Posteroanterior projection · R plain radiograph of the wrist · image width 104.5 mm.
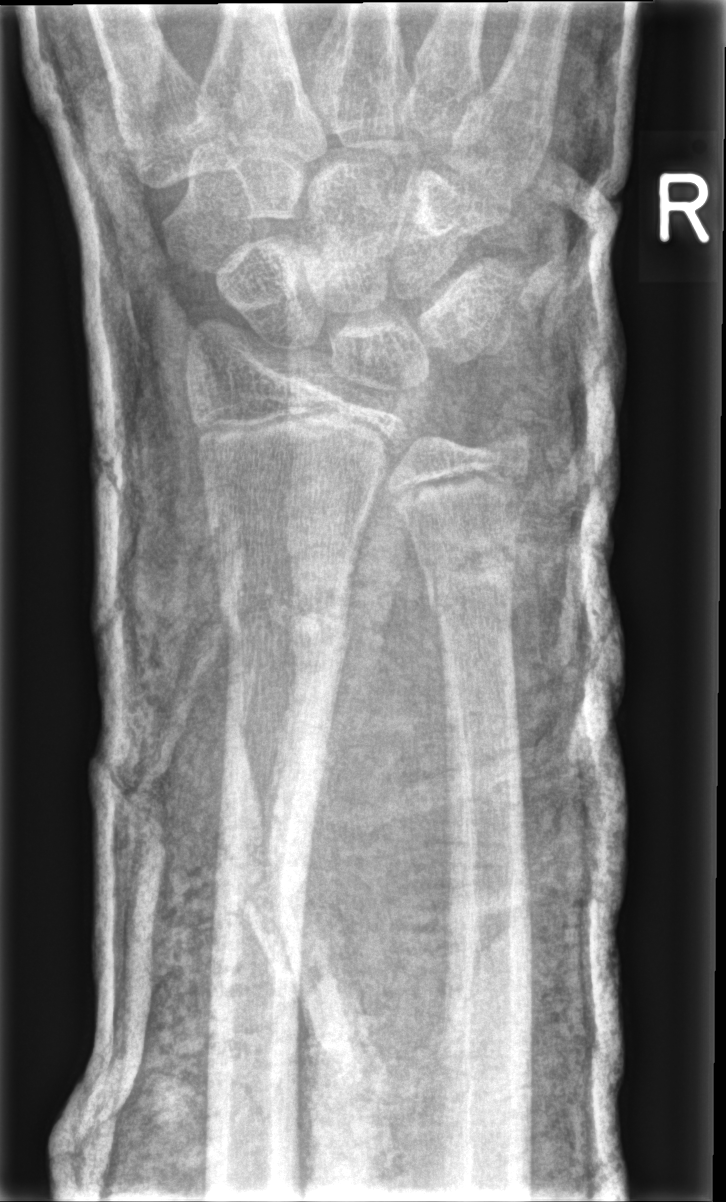

Coordinates are [x1, y1, x2, y2] in image pixels. Two bone fractures at <212,563>-<359,661>; <415,538>-<522,616>. AO code 23-M/3.1.